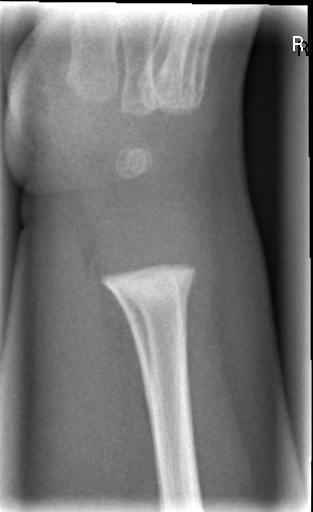
Lateral view | right wrist XR | age 1 y, male | equivocal findings | 313x512
* No fracture bounding box.